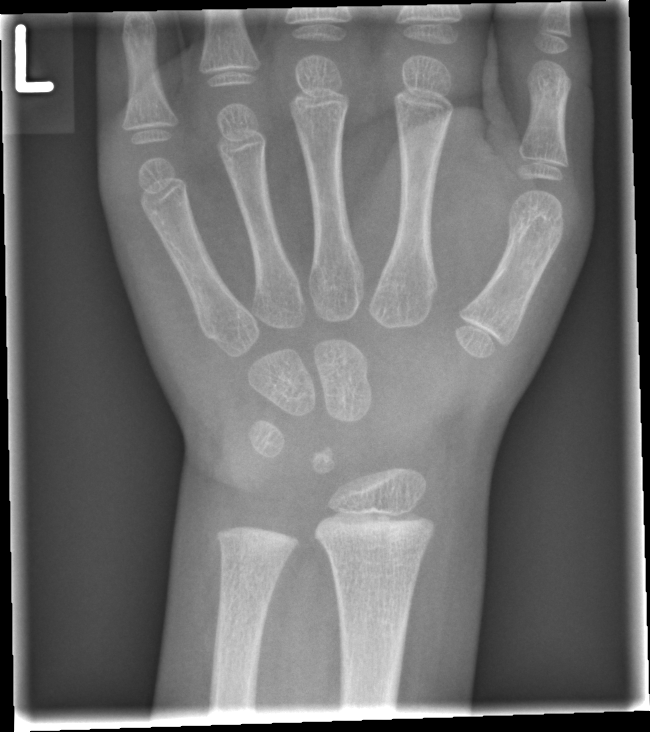
Left wrist radiograph, PA/AP, 3.5-year-old female —
Fx: none labeled